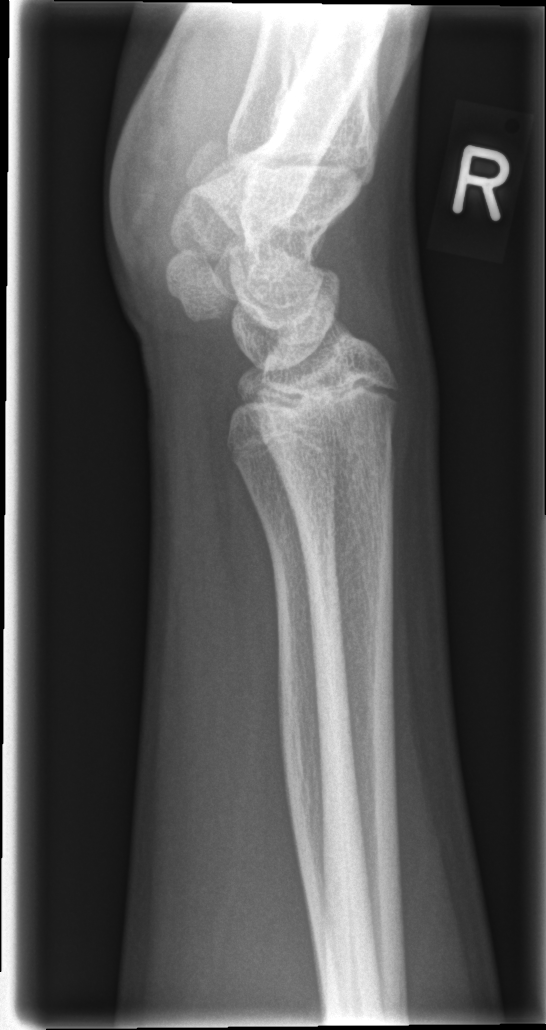

Rt wrist radiograph, lat, Siemens, 546x1030
Fracture = none labeled